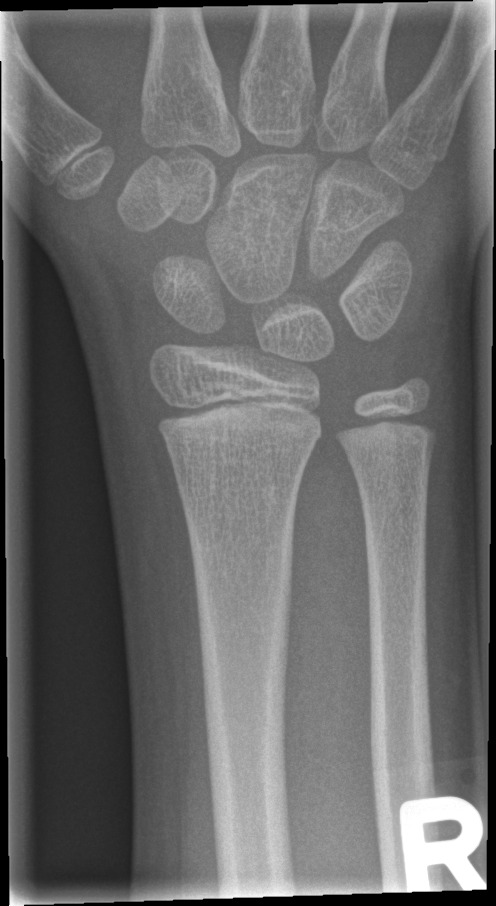

PA projection; right wrist radiograph; 10.5y M; acquired on Siemens; image 71.4 mm wide:
fracture: none labeled